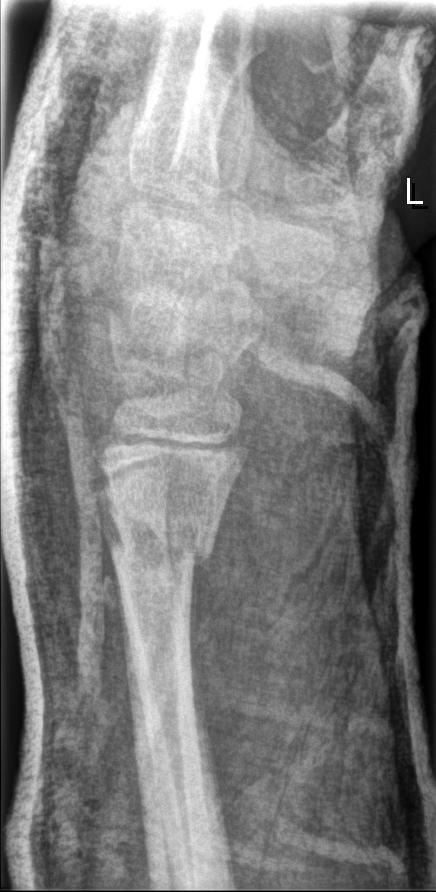 Left wrist pediatric wrist radiograph, lat view, age 10.4 y, boy, cast present, 436x892.
Q: Is there a fracture?
A: Bone fracture identified at 106,513,218,575